AP projection · left wrist plain radiograph of the wrist · 11.7y F · cast present.
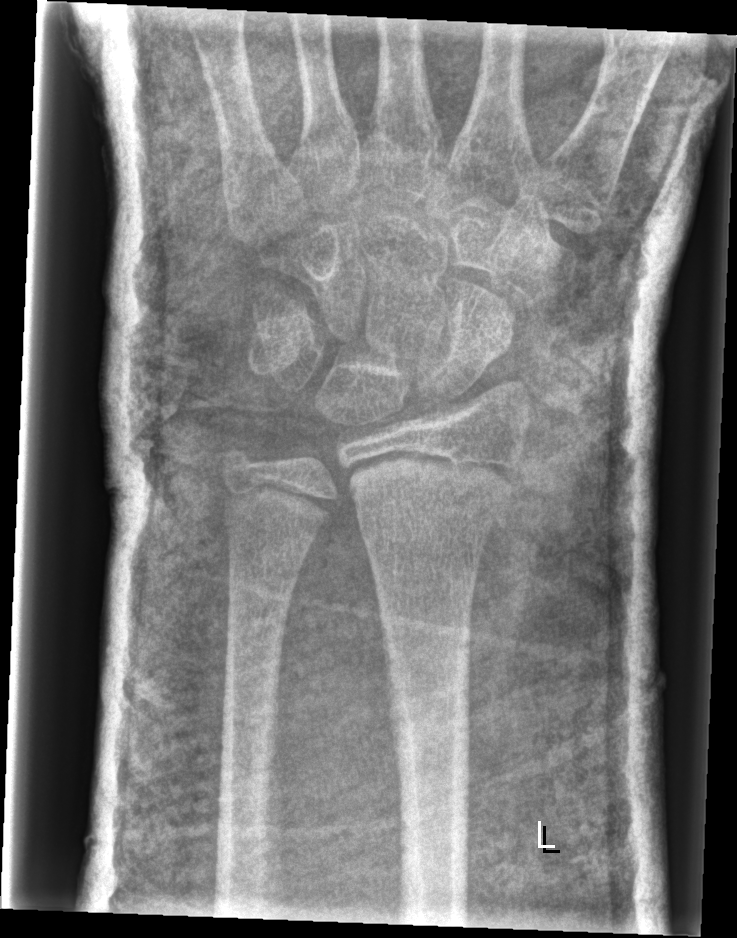

AO/OTA: 23r-M/3.1
Fx: (left=353, top=496, right=512, bottom=557)